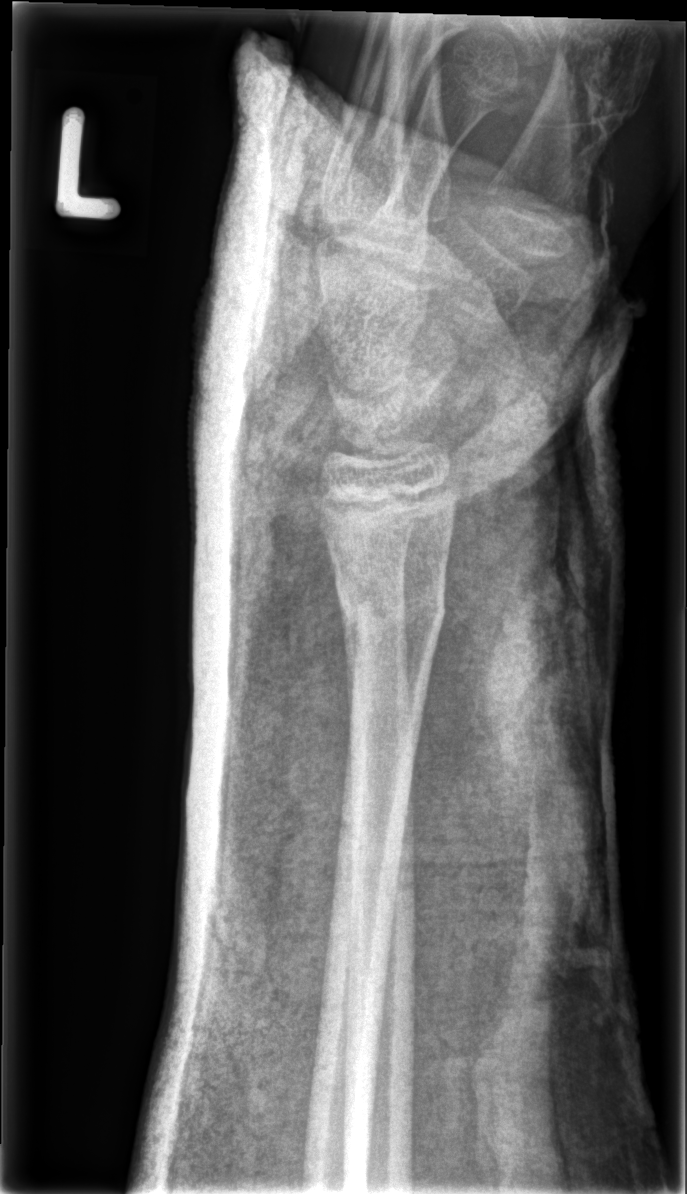 Lateral view | left plain radiograph of the wrist —
  fracture: (left=330, top=570, right=452, bottom=647)